R wrist XR | lateral view | acquired on Siemens. 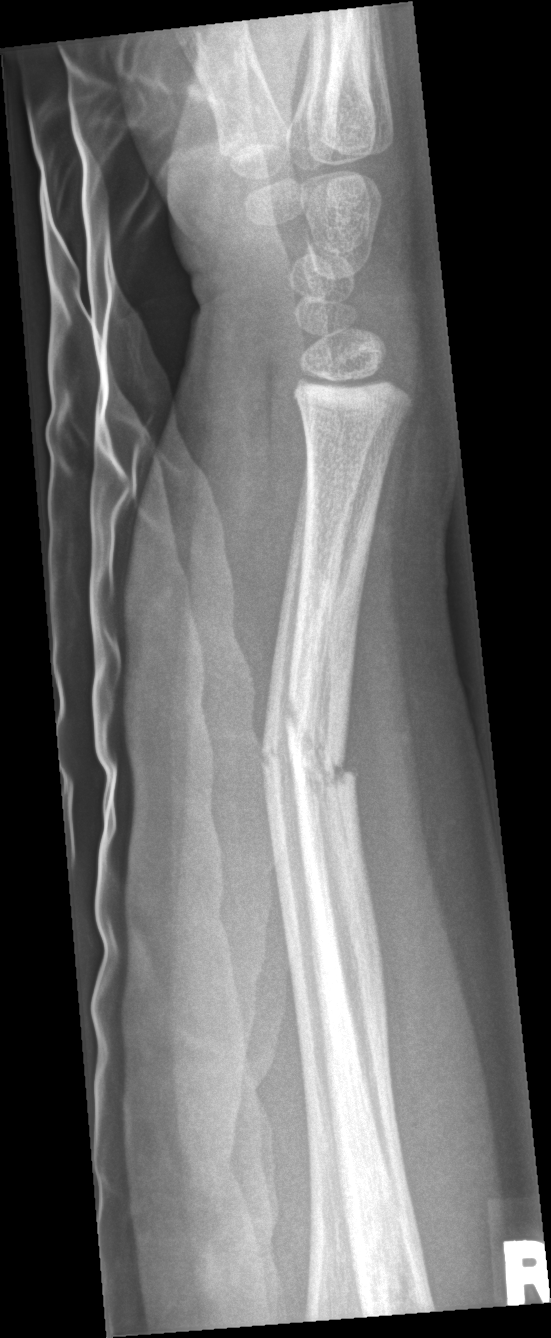
(bounding boxes in image-pixel xyxy)
fracture = 1 @ bbox(258, 714, 365, 798)